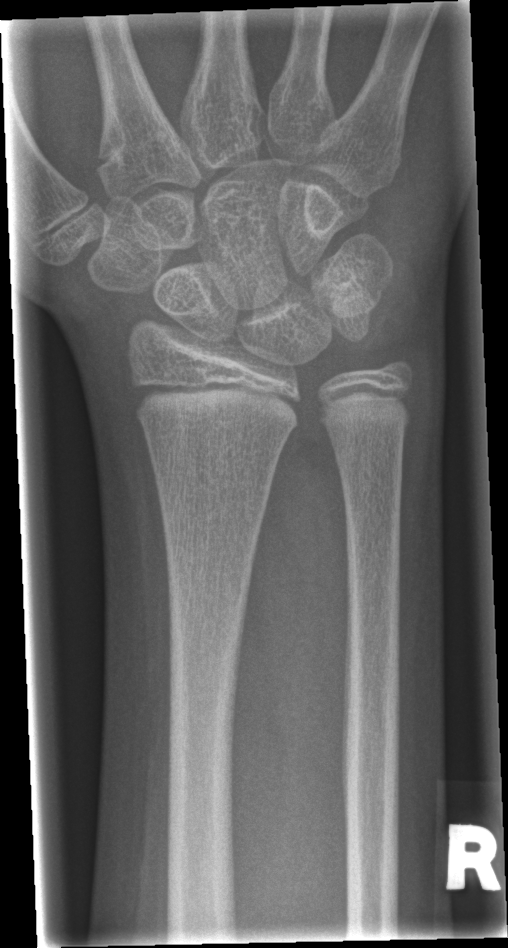
Frontal view, R pediatric wrist radiograph, pediatric patient (female, age 12.2), equivocal findings, Siemens, image size 508x948:
• Fracture: none labeled.